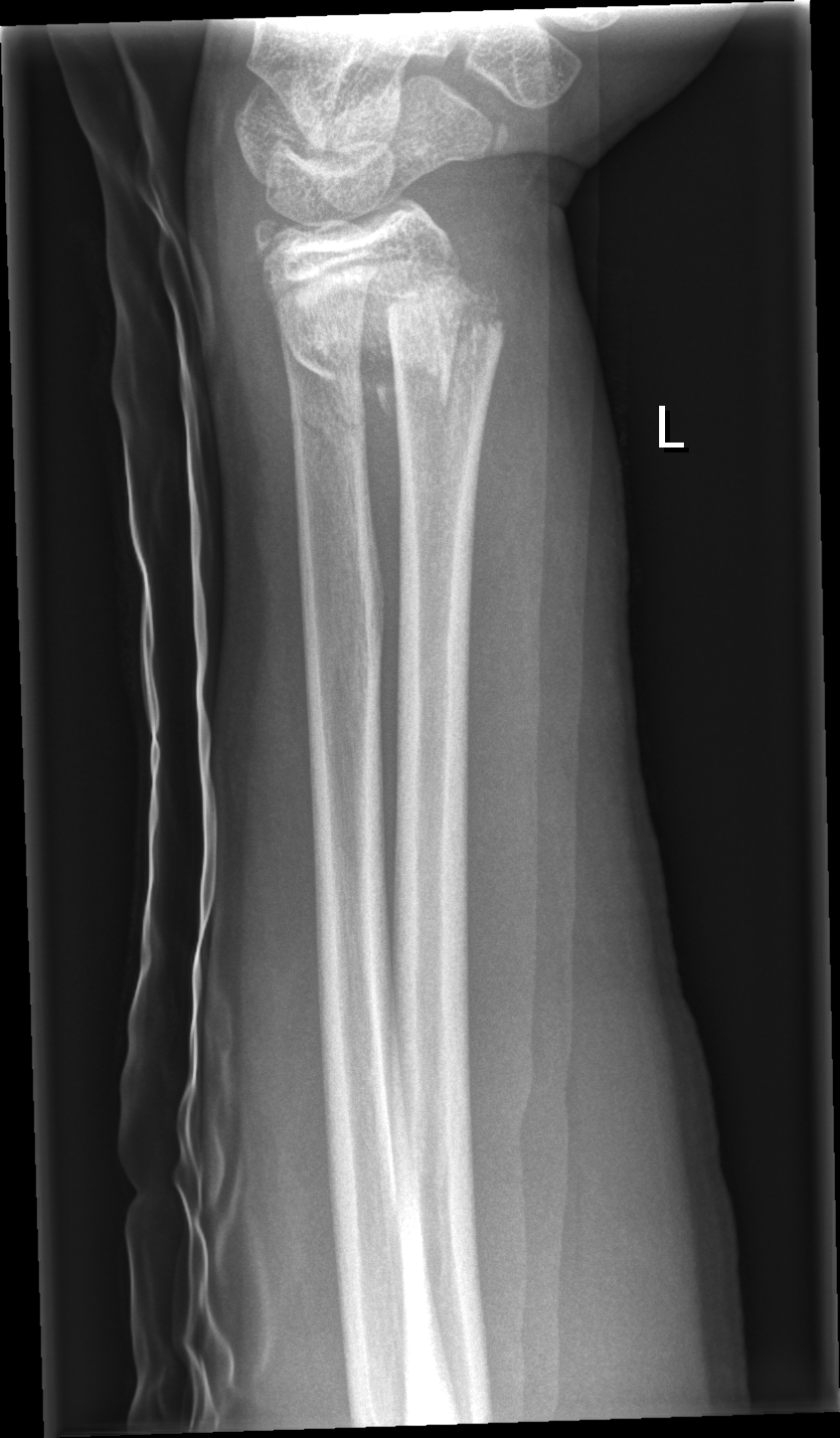
Left wrist plain film, lateral projection, 13.8y M, index exam, acquired on Siemens:
Findings: (pixel coordinates, top-left origin, xyxy) Fractures — 275 268 510 413 | 286 391 372 448 | 248 211 310 272. One soft-tissue finding at 463 263 636 696.